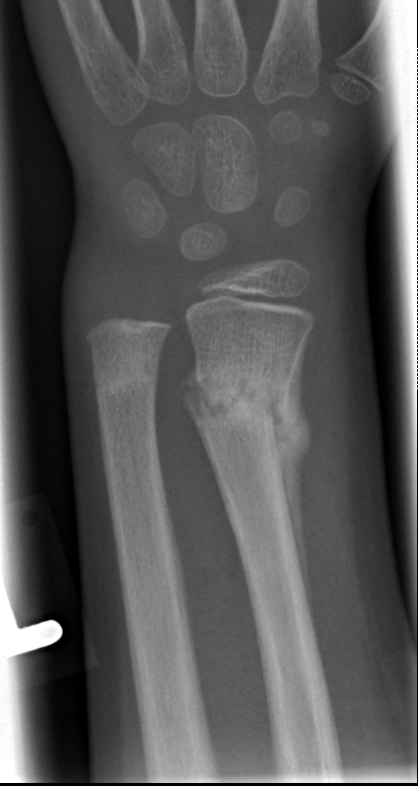

Posteroanterior view · Lt wrist radiograph:
AO/OTA: 23r-M/3.1; 23u-M/2.1
periosteal thickening: 1 @ [x1=272, y1=332, x2=316, y2=630]
bone fracture: 2 @ [x1=180, y1=352, x2=301, y2=444] [x1=86, y1=353, x2=164, y2=412]
osteopenia: present